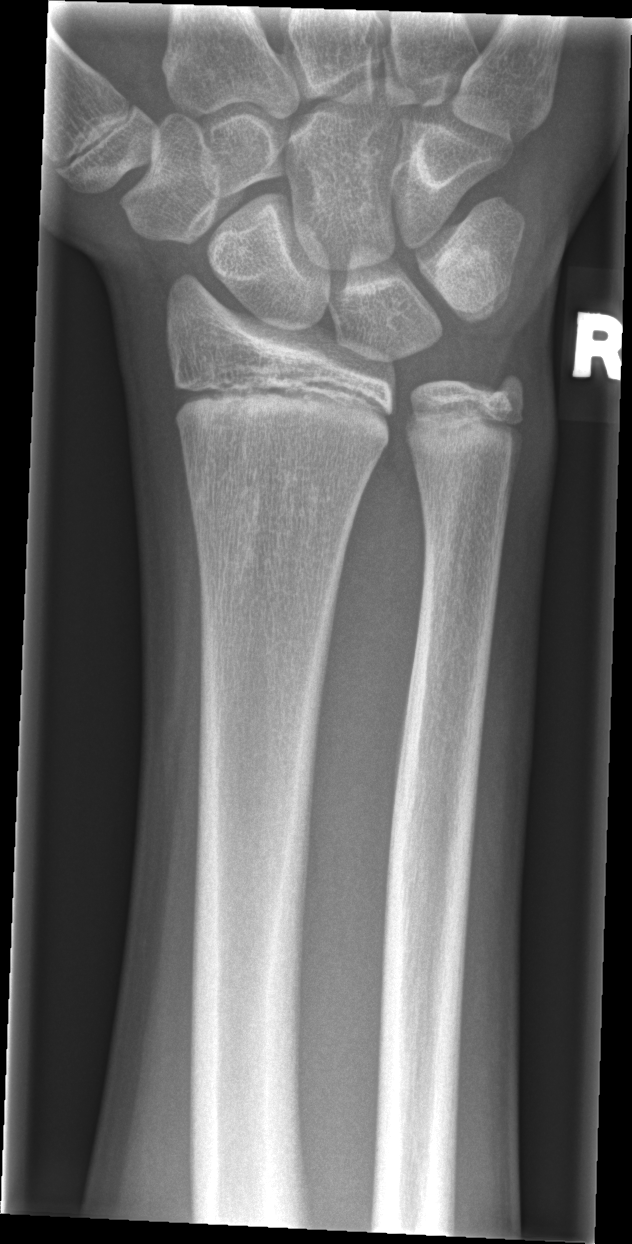 Posteroanterior view; R pediatric wrist radiograph; male, 14.2 yo; 632x1244
Fx: none.